L wrist XR · posteroanterior · follow-up study · in cast · detector: Siemens
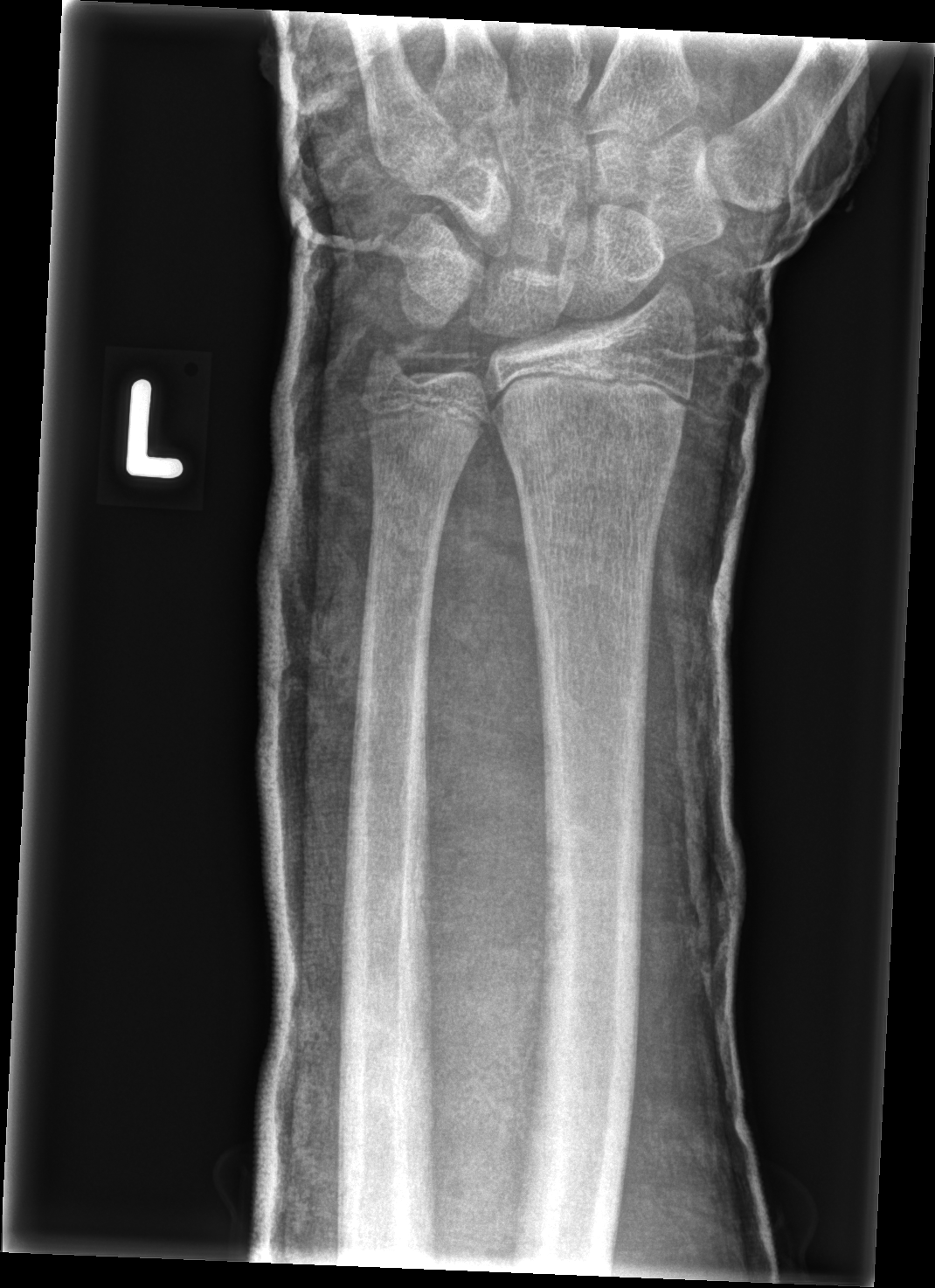

fracture: present but not clearly seen in this view
ao: 23r-M/2.1; 23u-E/7